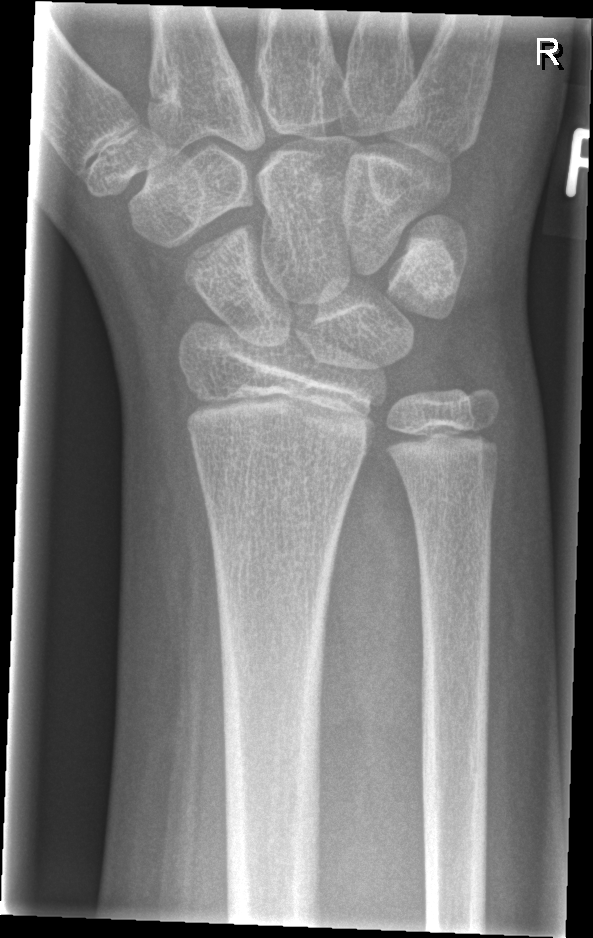 Rt wrist radiograph · frontal projection:
Boxes as x1,y1,x2,y2 (top-left / bottom-right, pixel units).
AO/OTA classification: 72B(c).
Fx: [x1=178, y1=217, x2=266, y2=294].